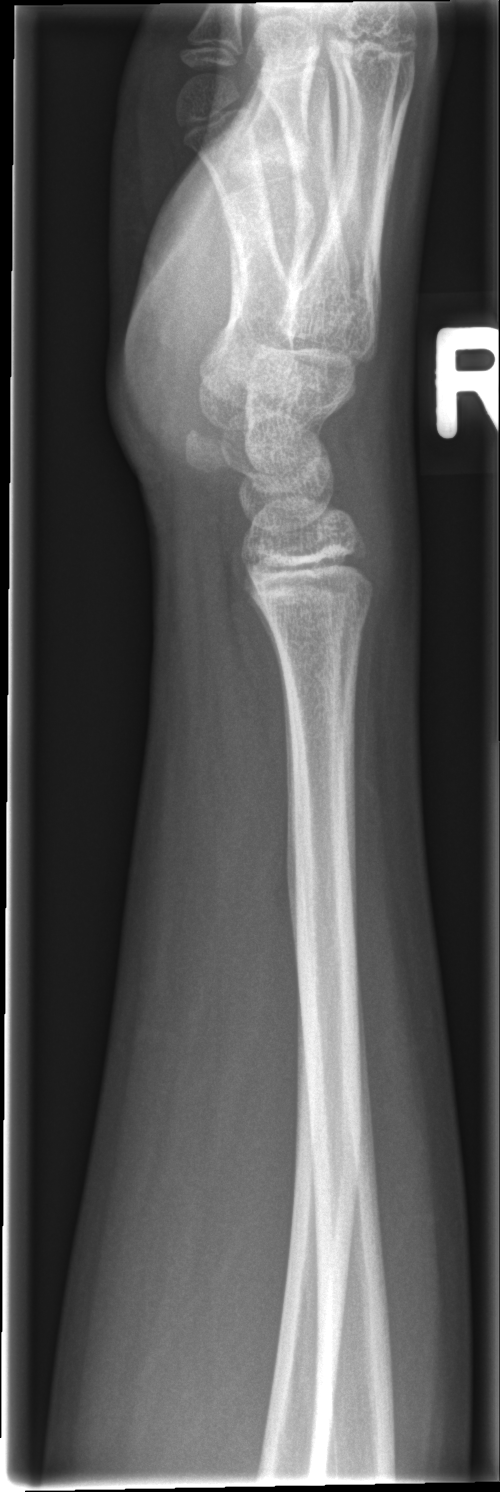

Right wrist XR, lateral view, 11.2y F
Q: Is there a fracture?
A: No fracture labeled